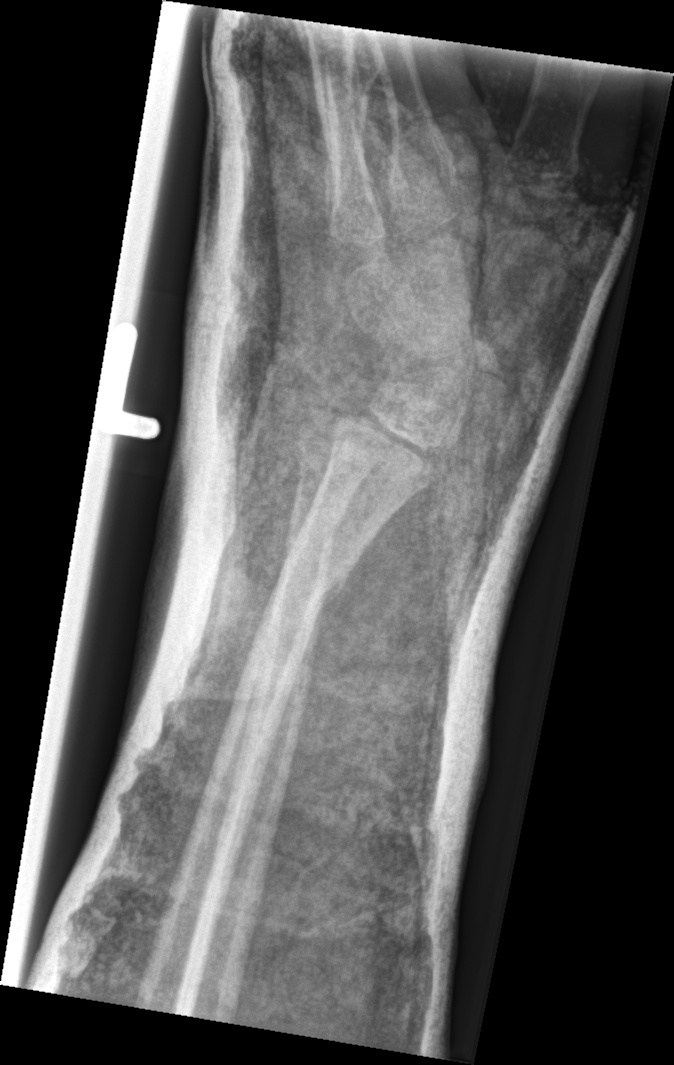
Left pediatric wrist radiograph | lat | pediatric patient (boy, age 6.3) | cast present | 674x1065:
(boxes as x1,y1,x2,y2 (top-left / bottom-right, pixel units))
AO code = 23-M/2.1
Fracture = 1 @ <266,531>-<358,617>